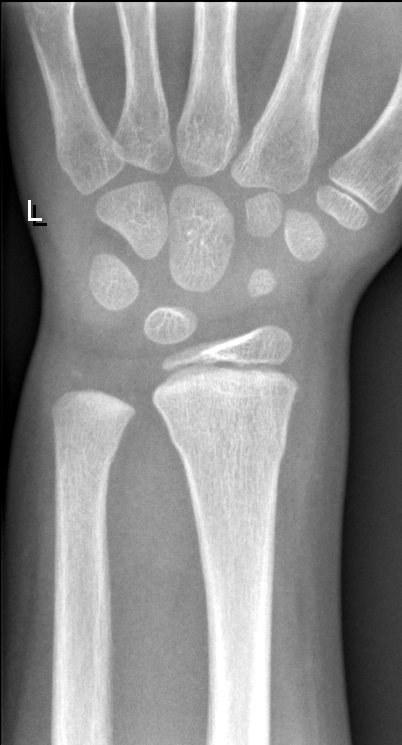 Frontal projection, left wrist plain film, girl, 6.8 yo, 402x745.
fracture: <167,414>-<289,456> <51,431>-<124,477>